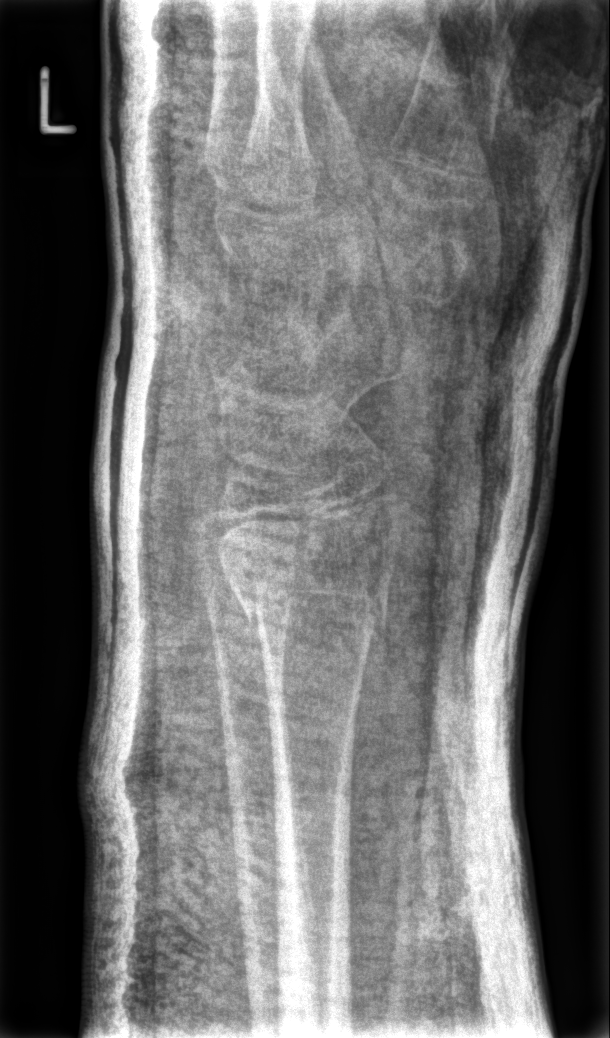

L pediatric wrist radiograph | lateral view | 14.4y M | in cast.
Boxes as x1,y1,x2,y2 (top-left / bottom-right, pixel units). Bone fracture identified at 239,570,400,659.